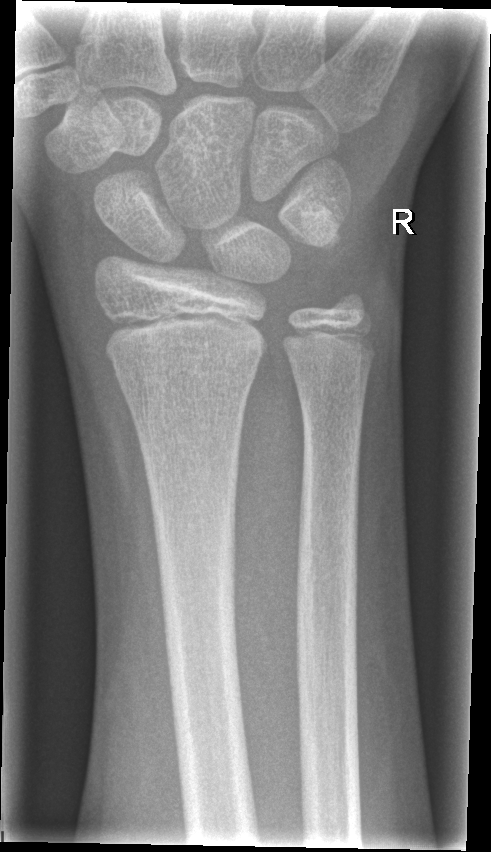

PA projection · right wrist plain film · pediatric patient (girl, age 10.5) —
Fx: present but not clearly seen in this view.
AO/OTA classification: 23r-M/2.1.